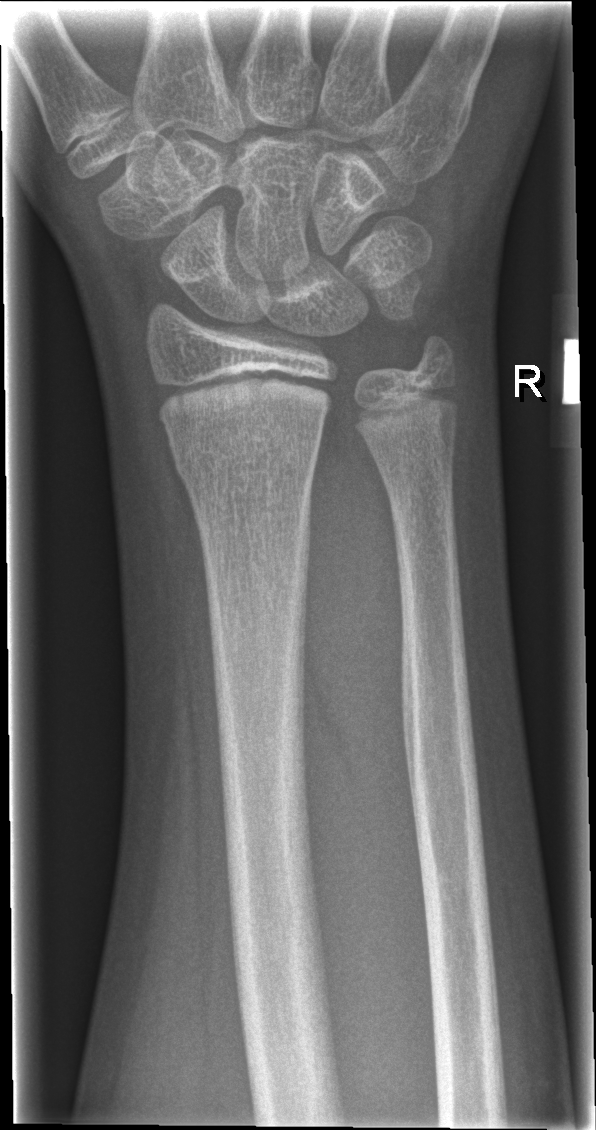
R pediatric wrist radiograph, PA view, detector: Siemens, 85.8 mm image width.
• Fracture identified at <169,428>-<325,490>.
• AO code 23r-M/2.1.